Frontal view; Lt wrist radiograph.
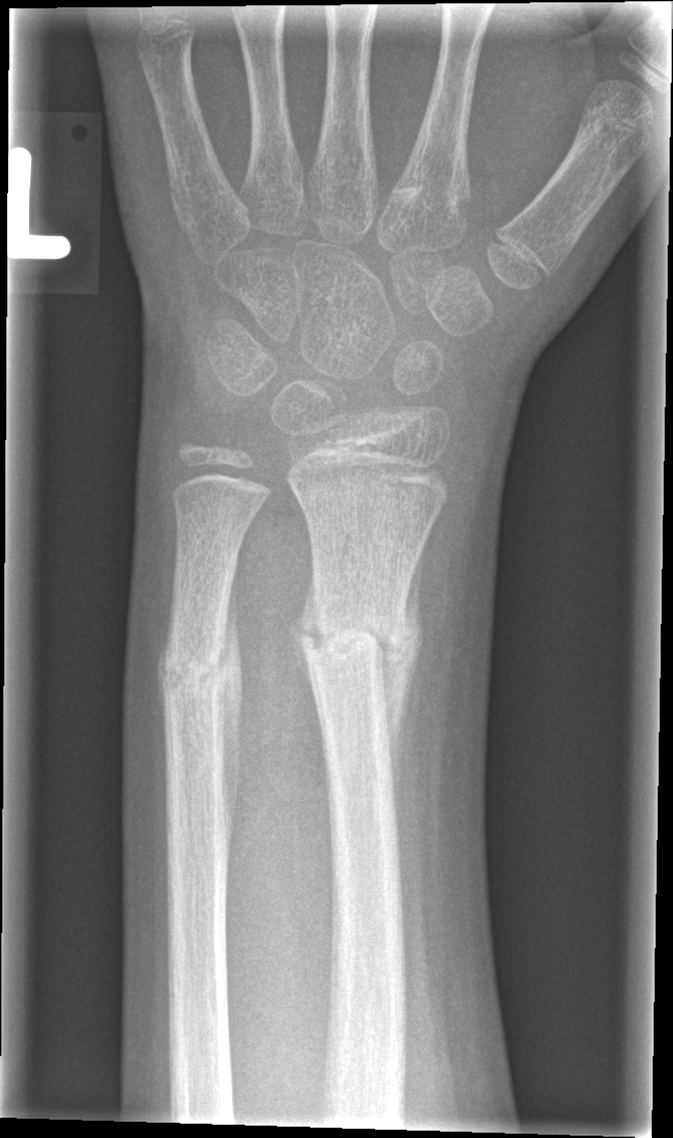

AO code = 23-M/3.1
Fracture = 2 @ (294, 606, 414, 672), (152, 648, 231, 701)